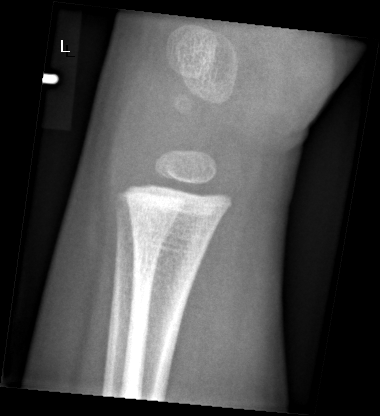 Lateral view · Lt plain radiograph of the wrist · Siemens —
Q: Is there a fracture?
A: No fracture bounding box